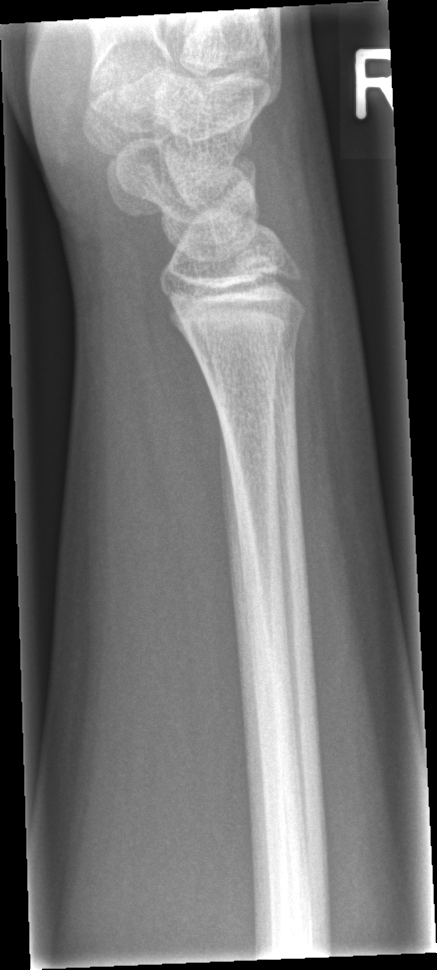
Right wrist X-ray | lat projection —
Findings: (bounding boxes in image-pixel xyxy) One fracture at 181 301 311 359. Fracture classified AO/OTA 23r-M/2.1.